Lt wrist X-ray; lateral view; girl, 11.4 yo; follow-up study; cast present; detector: Siemens 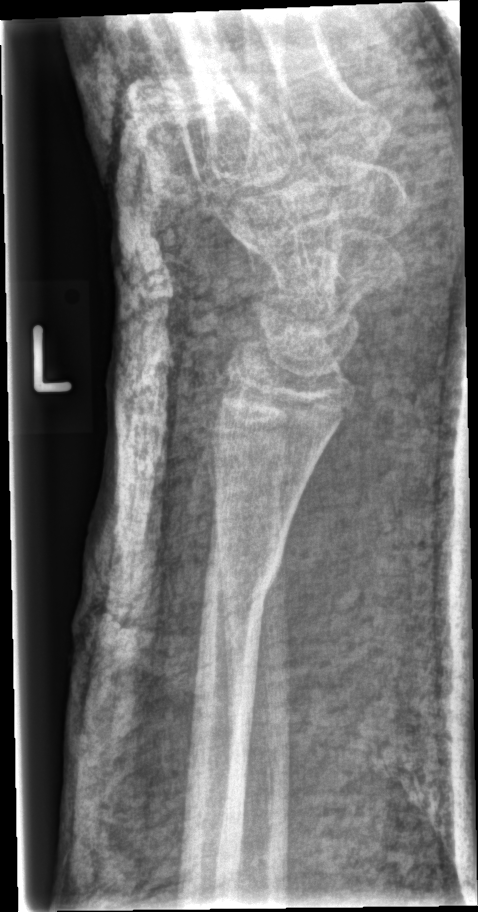

FINDINGS — Bone fracture: <198,532>-<288,602>. Fracture classified AO/OTA 23r-M/3.1; 23u-M/2.1.